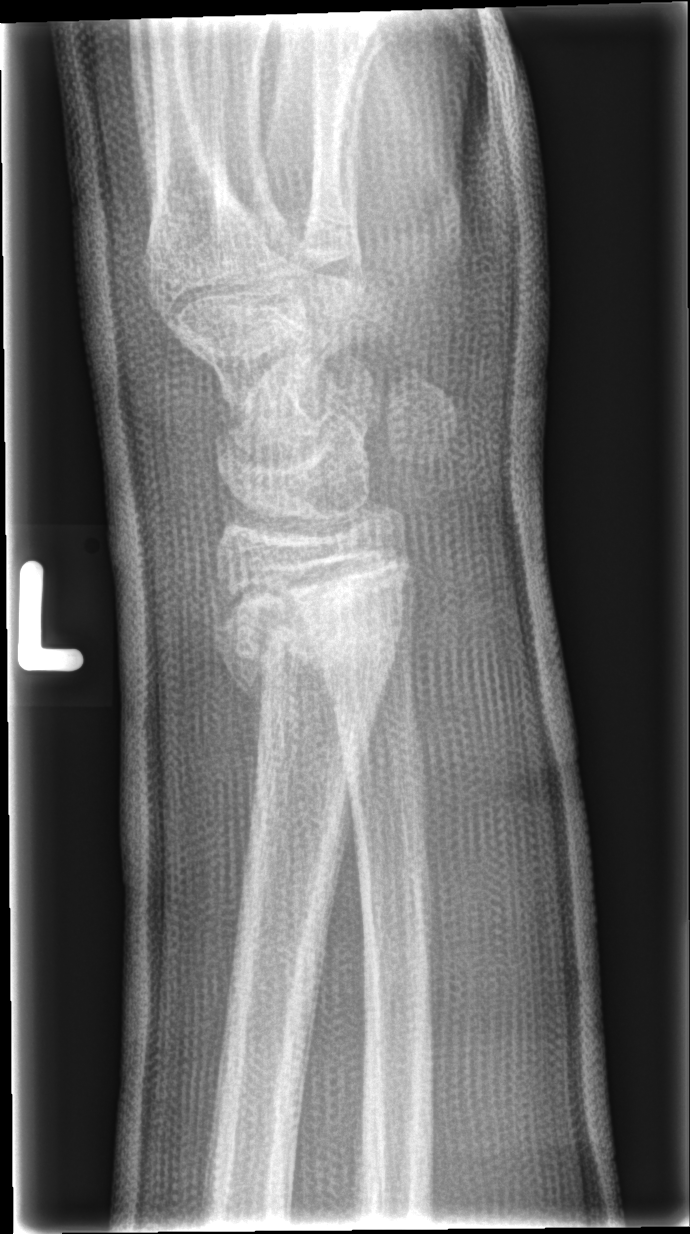 Left wrist X-ray, lateral view, cast in situ —
Findings: Bone fracture identified at <205,579>-<407,703>. Fracture classified AO/OTA 23r-M/3.1; 23u-E/7.